Lateral view; L pediatric wrist radiograph; in cast; detector: Siemens; image size 883x1188.
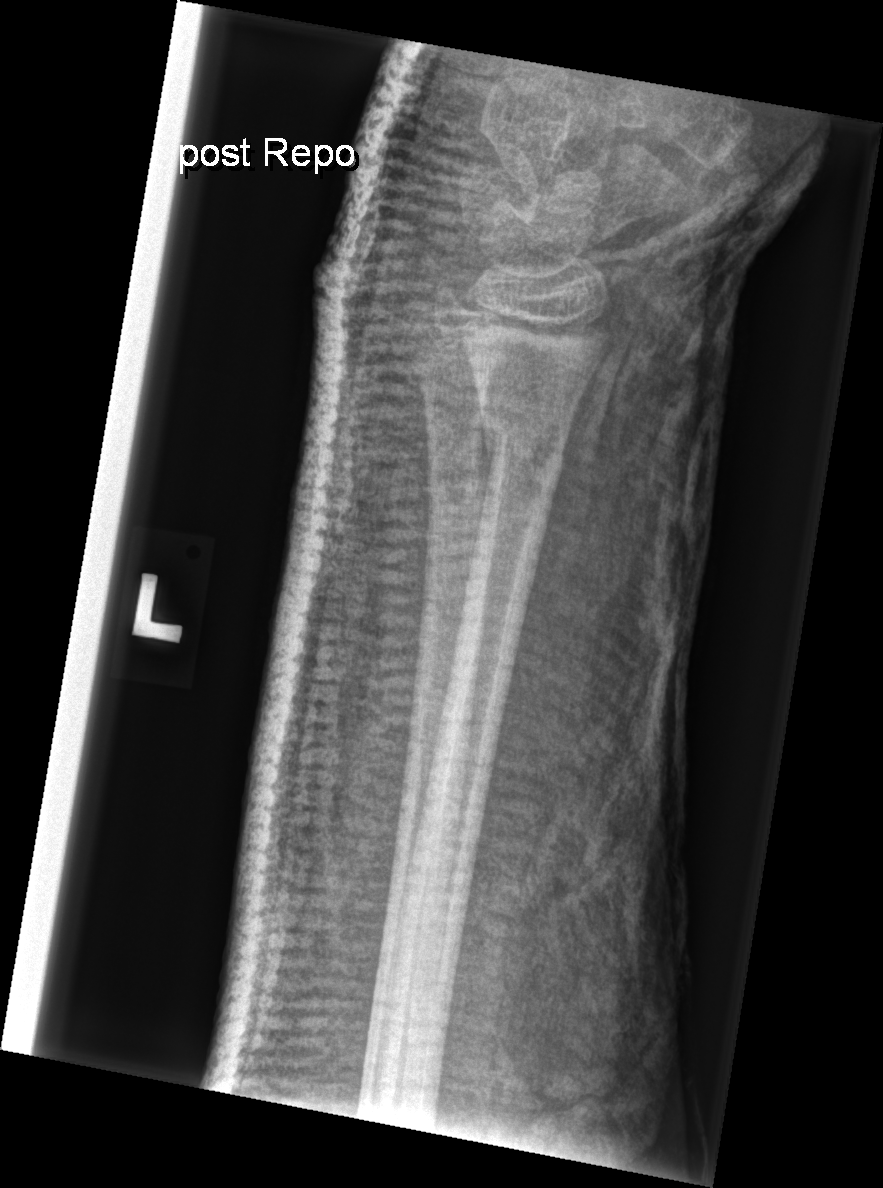
{"ao": "23r-M/3.1", "fracture": "[x1=475, y1=400, x2=575, y2=489]"}